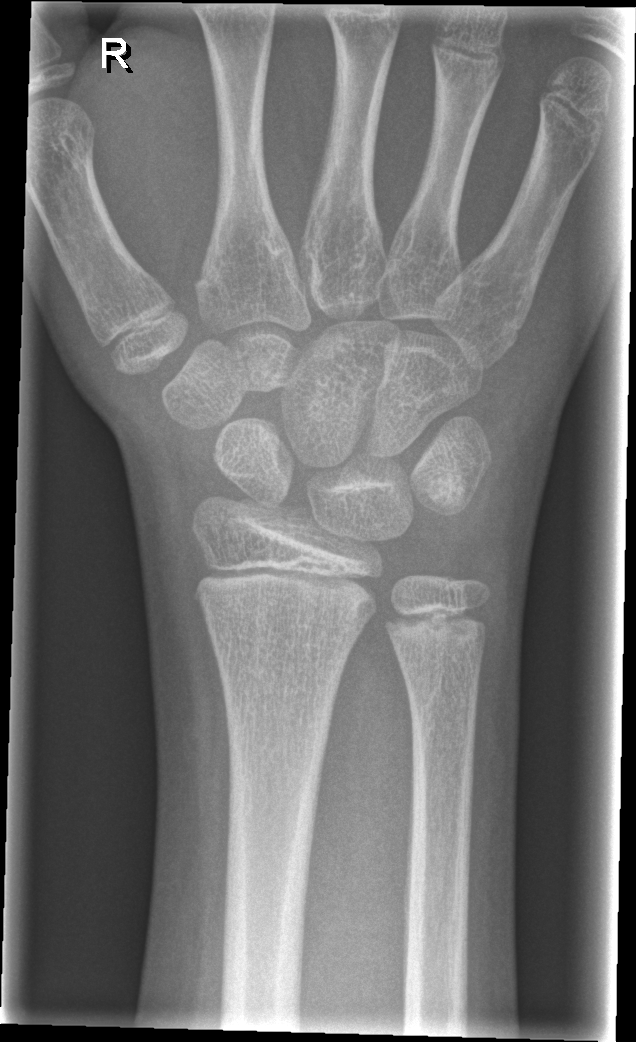

Right wrist plain film | frontal | 91.6 mm image width | image size 636x1042
No fracture labeled.